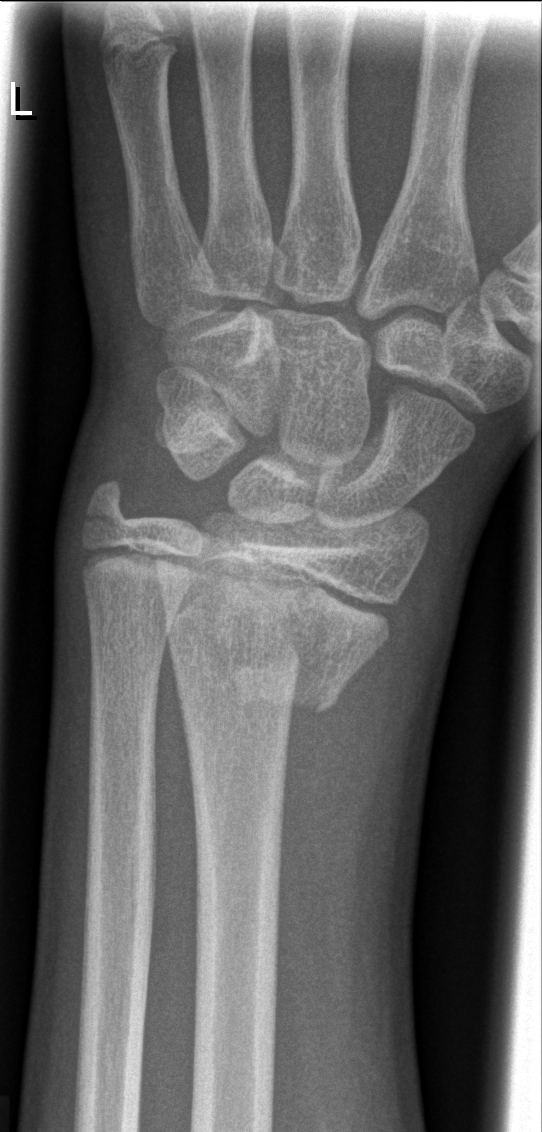
Left wrist XR | PA/AP | age 13.7 y, male.
Coordinates are [x1, y1, x2, y2] in image pixels.
Two fractures at <152,515>-<403,721>, <77,476>-<143,538>.
AO/OTA classification: 23r-E/2.1; 23u-E/7.